Left pediatric wrist radiograph | lateral projection | 924x924. 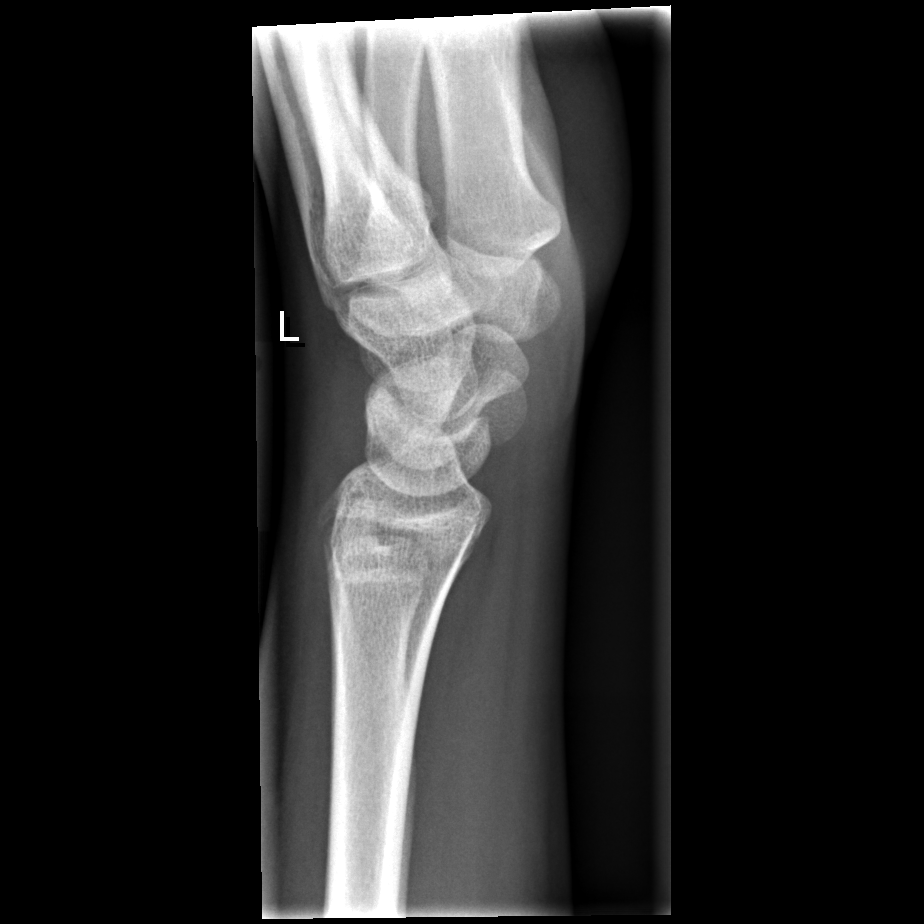 FINDINGS: No fracture annotation.